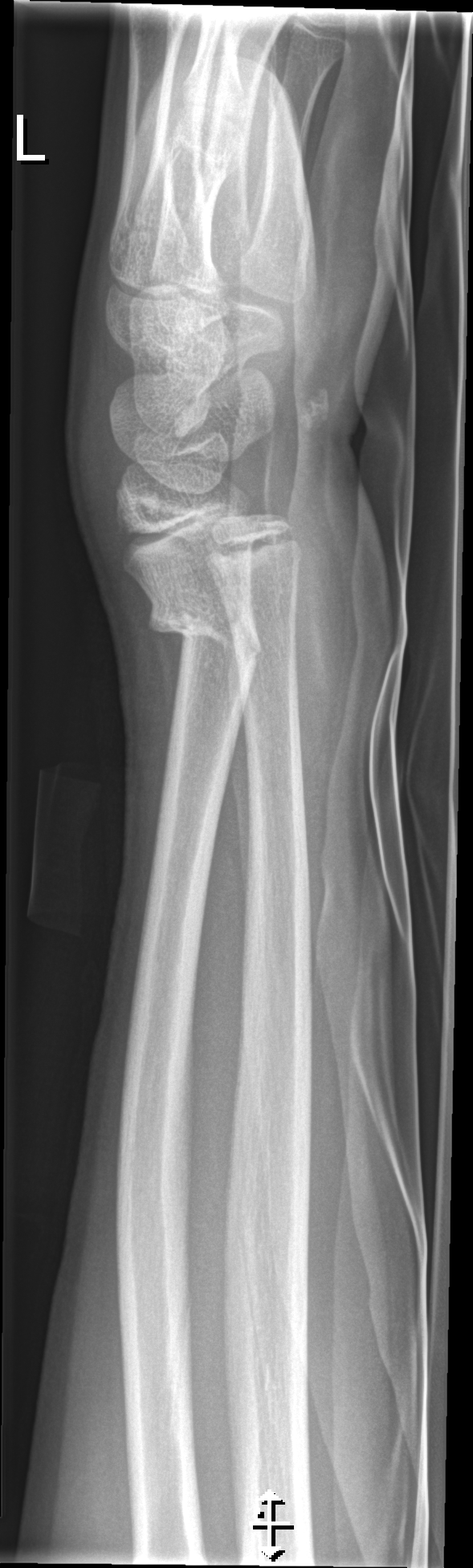
Lt wrist X-ray | lateral | 12.8y M | initial study | Siemens | image 84.8 mm wide.
Pixel coordinates, top-left origin, xyxy. Fx — (left=143, top=585, right=266, bottom=680).